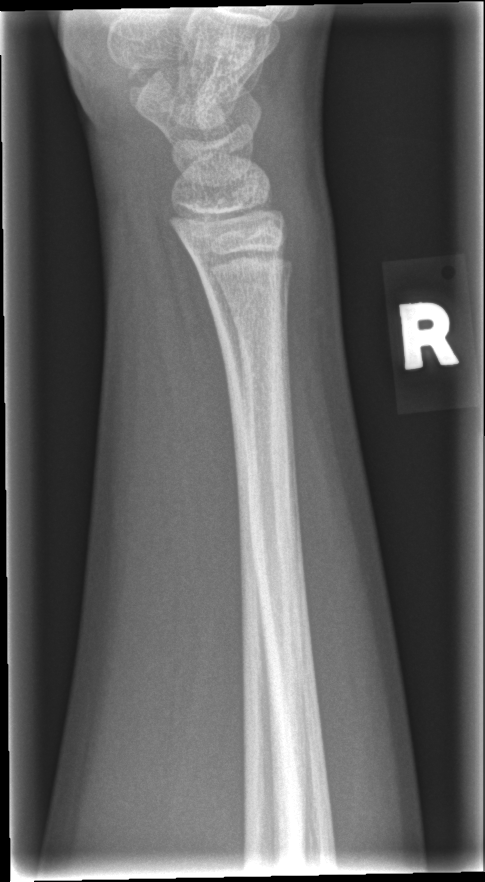 Lateral view · right wrist pediatric wrist radiograph · female, 8.4 yo · 485x882:
Q: Fracture present?
A: Fx: none